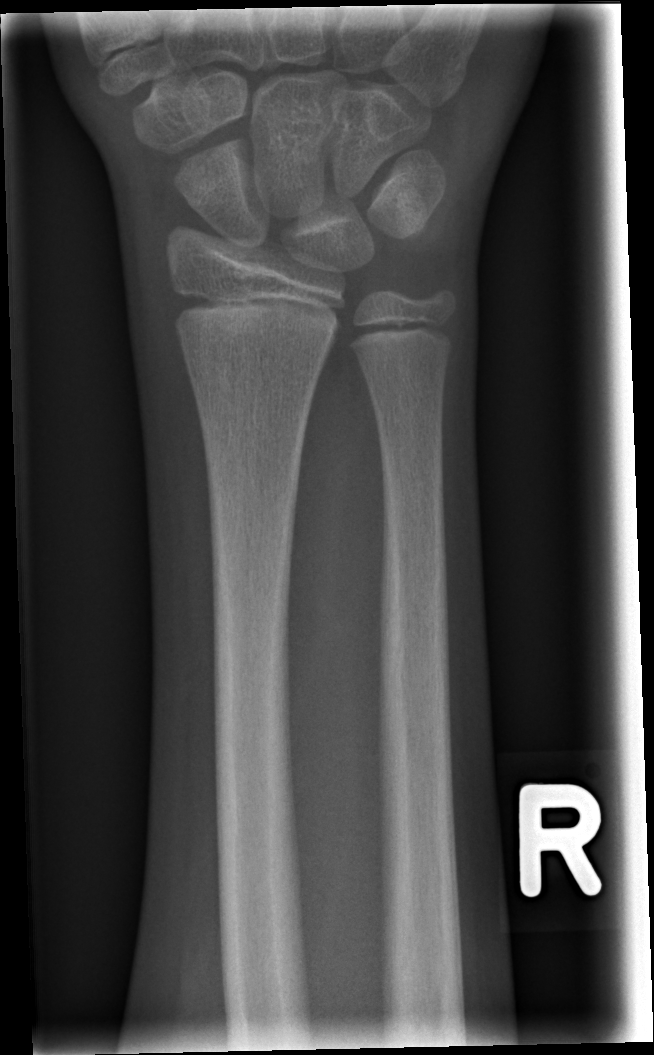

Right wrist XR · PA/AP projection · female, 9.7 yo · initial study
* No fracture labeled.